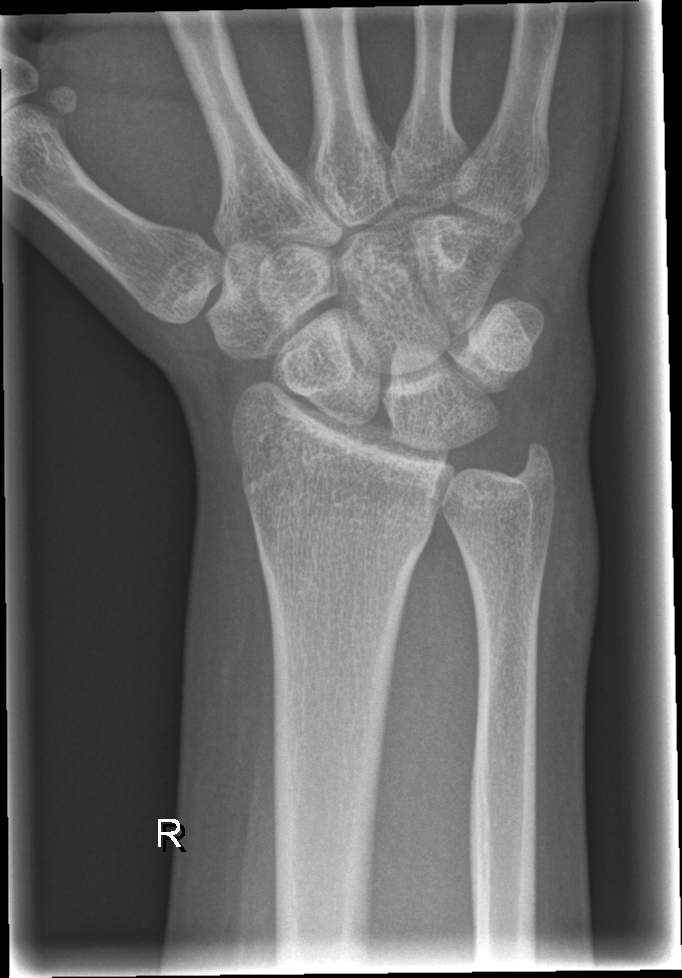 Frontal view; R wrist X-ray; index exam:
* No fracture annotation.